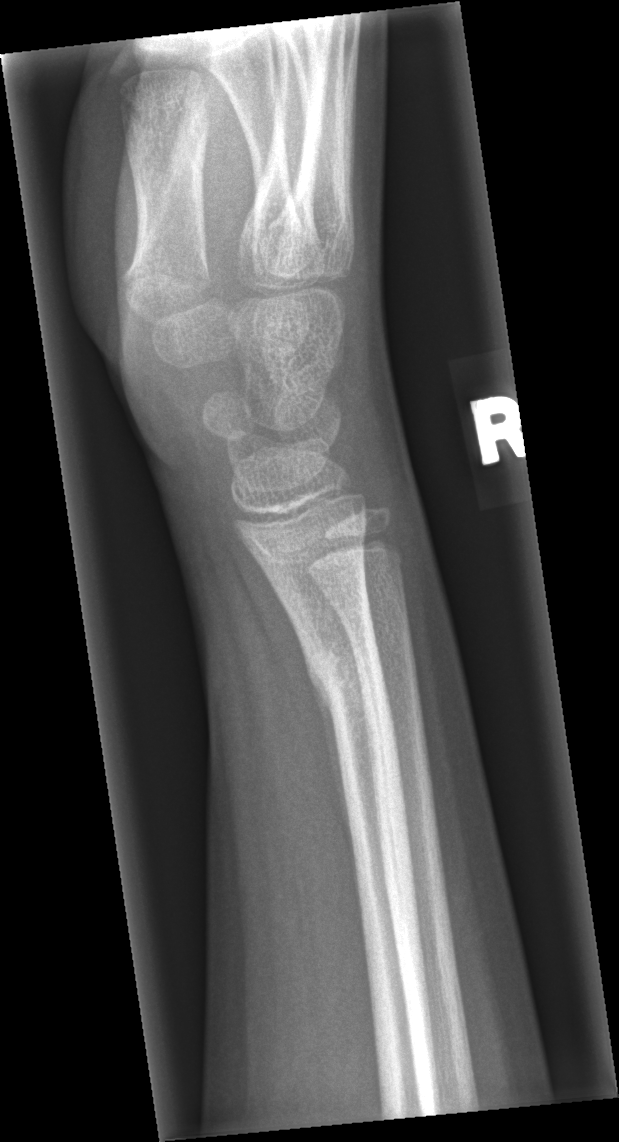
Lateral · right pediatric wrist radiograph · 619 x 1142 px.
fracture: [294, 619, 399, 742]
periostealreaction: 1 @ [307, 660, 359, 881]
ao: 23-M/2.1
osteopenia: present